PA/AP projection · L wrist radiograph · 9y M · image 81.2 mm wide:
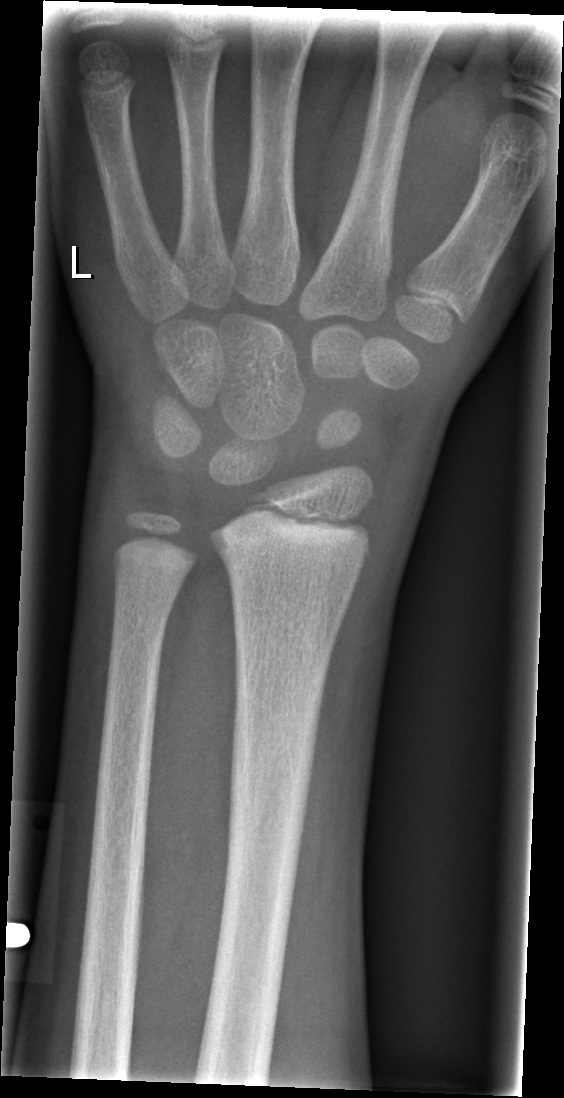   fracture: none labeled